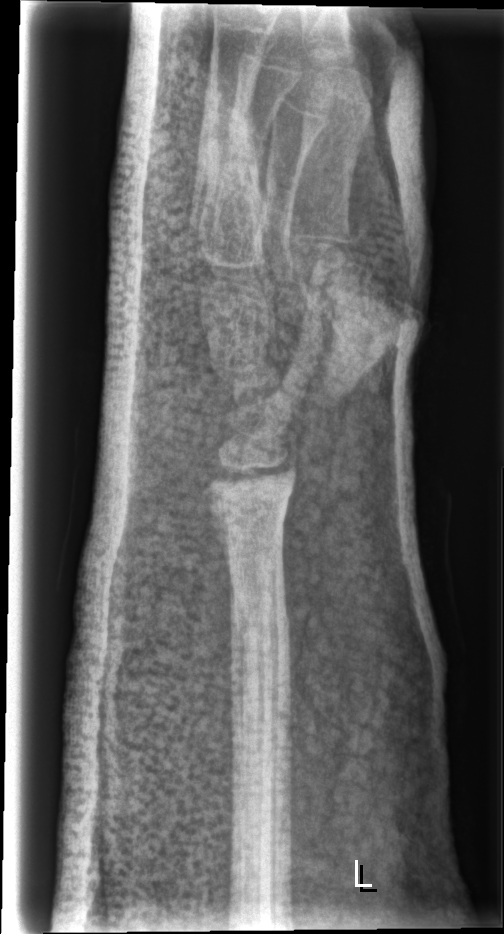
Left wrist XR, lateral projection, cast in situ, 72.6 mm image width:
{"_coords": "bounding boxes in image-pixel xyxy", "ao": "23-M/2.1", "fracture": "229 593 297 680"}